PA/AP view; right wrist radiograph; presentation radiograph; image size 648x1206 —

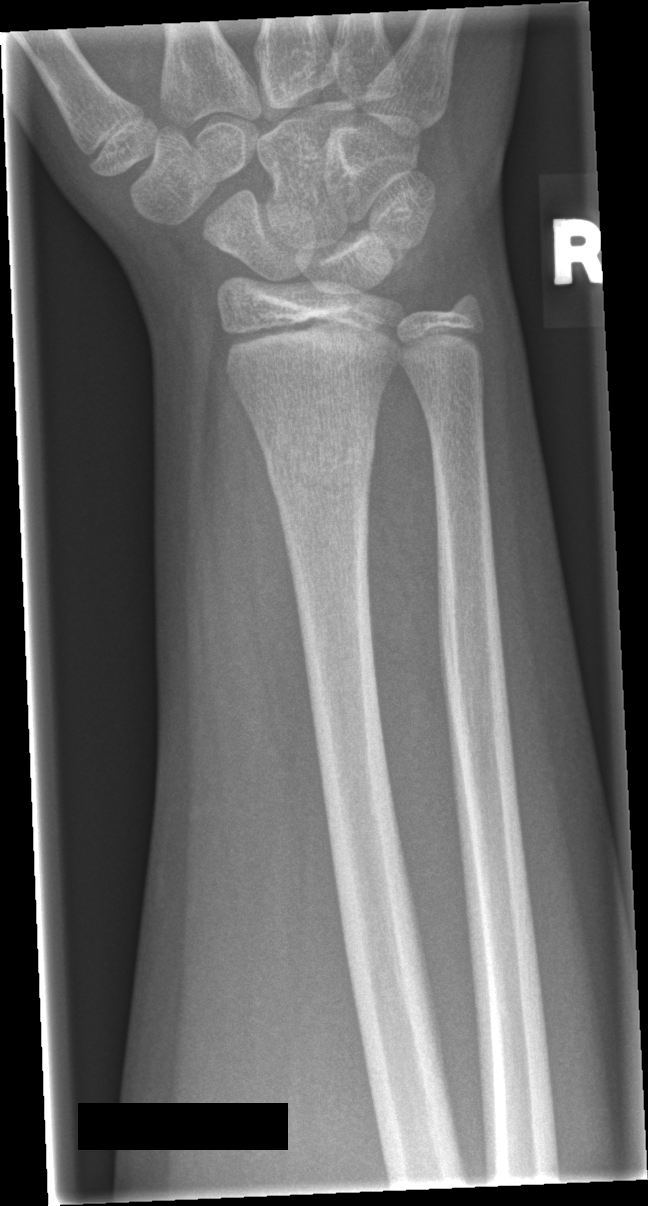 fracture: 1 @ (258, 406, 379, 500)